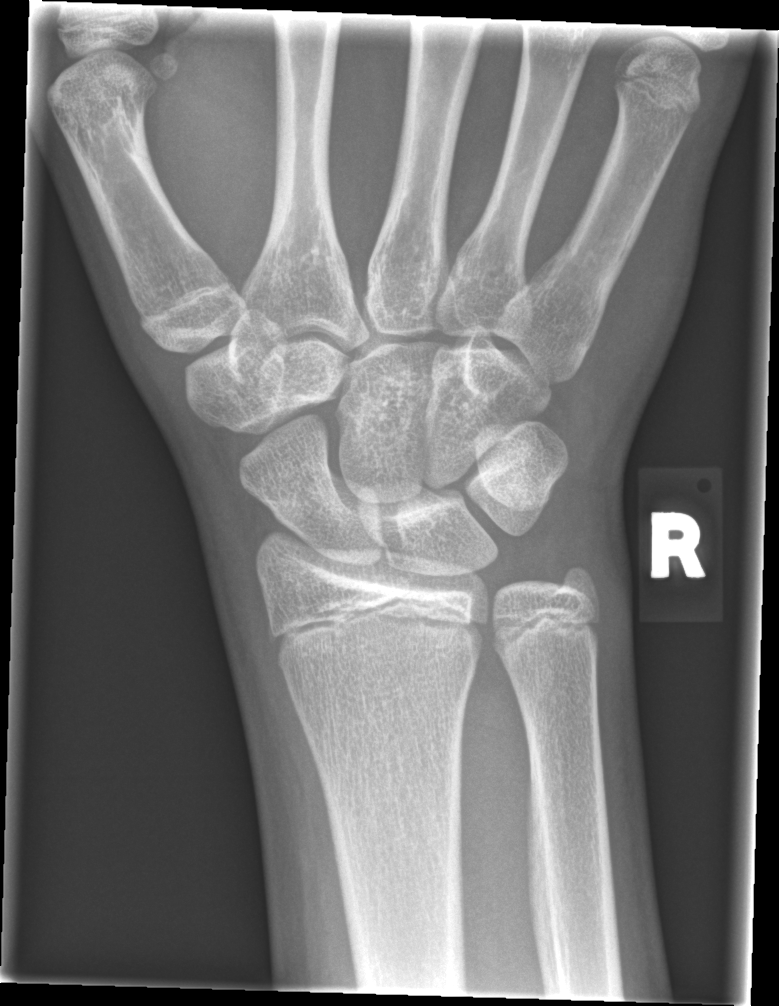 Posteroanterior view, Rt pediatric wrist radiograph, presentation radiograph, image 112.2 mm wide, image size 779x1006:
- No fracture annotation.